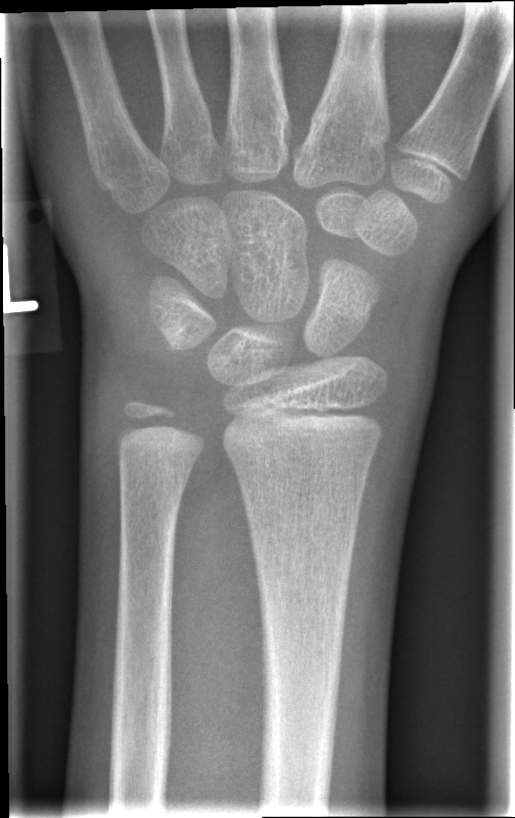 Left wrist X-ray; frontal; girl, 7.4 yo; image size 515x818.
• Fracture: none labeled.